AP view; right pediatric wrist radiograph; 9.6-year-old male; acquired on Siemens; image width 96.2 mm: 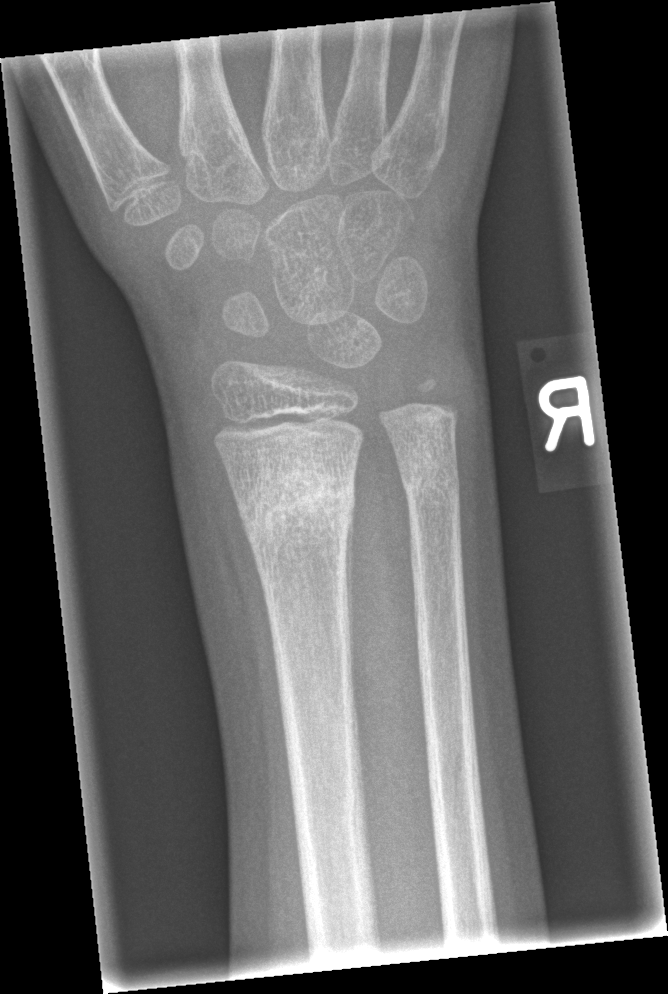
AO/OTA: 23-M/3.1
Bone fracture: 2 @ 231 454 359 551
  393 461 463 508
Periosteal new bone: 344 501 355 697